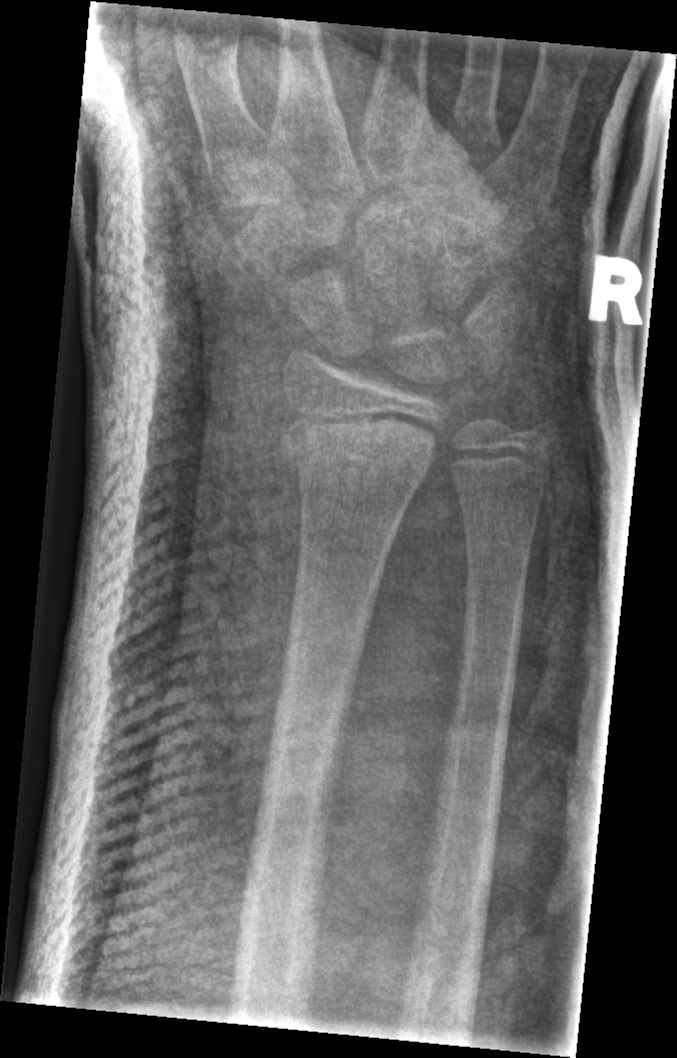
Right wrist plain radiograph of the wrist · posteroanterior view · follow-up · cast present · 97.5 mm image width:
Bounding boxes in image-pixel xyxy. Fracture: [278, 406, 438, 491]. AO code 23r-M/2.1.